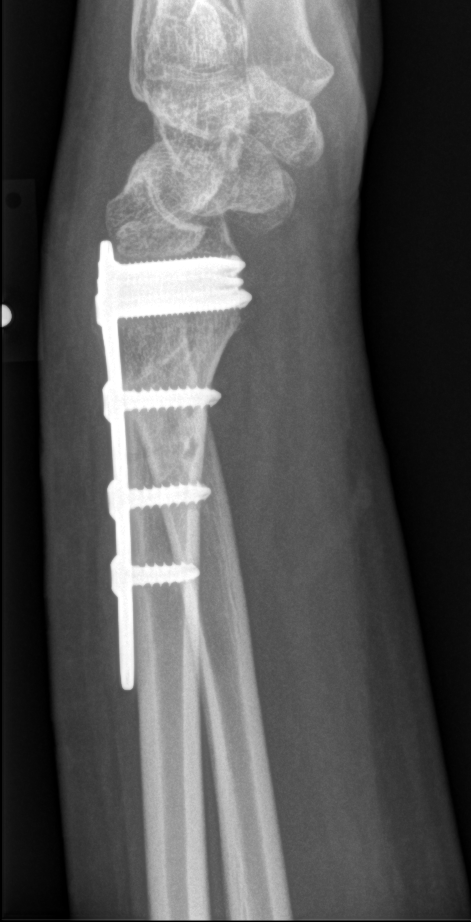

Lat projection; left wrist pediatric wrist radiograph; follow-up —
bone anomaly: [x1=125, y1=322, x2=216, y2=385] [x1=140, y1=425, x2=211, y2=483]
metallic implant: 1 @ [x1=88, y1=237, x2=249, y2=691]
bone fracture: present but not clearly seen in this view